R wrist X-ray; posteroanterior view; pediatric patient (male, age 16.2) —

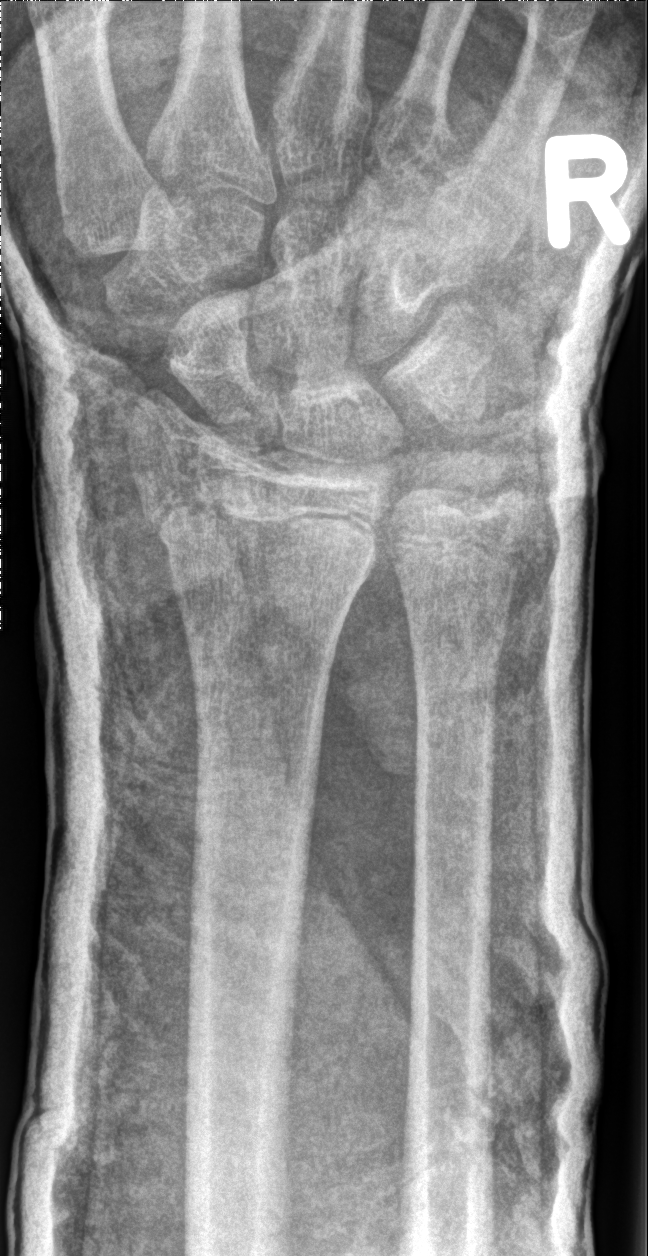 FINDINGS — (pixel coordinates, top-left origin, xyxy) Fx: <146,504>-<384,585>. Fracture classified AO/OTA 23r-M/3.1; 23u-E/7.